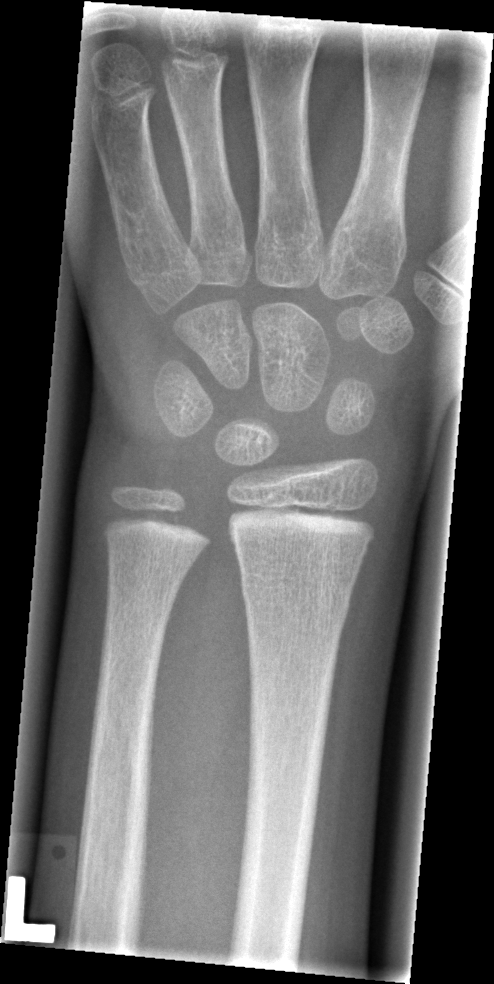

Left wrist plain film · PA projection · age 8.2 y, boy
AO/OTA = 23r-M/2.1
Fx = (239, 577, 355, 625)